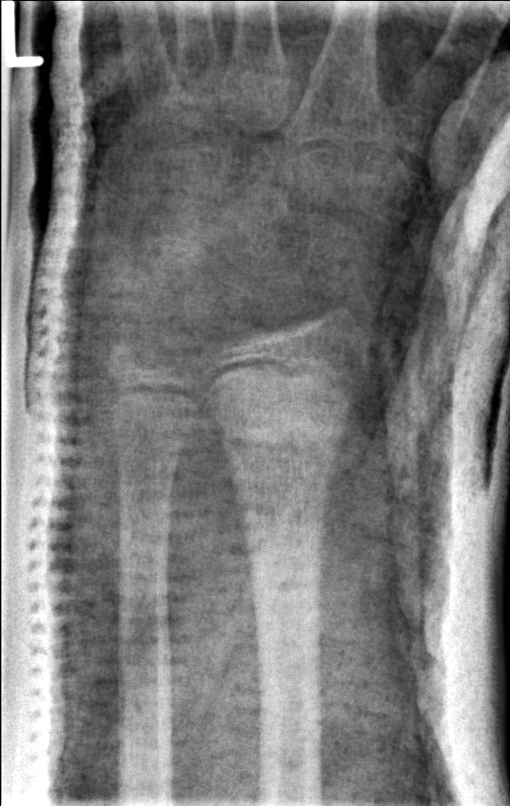

L wrist plain film; PA projection; 8.9y F —
Bone fracture: 2 @ 213,394,351,489
  103,335,169,381